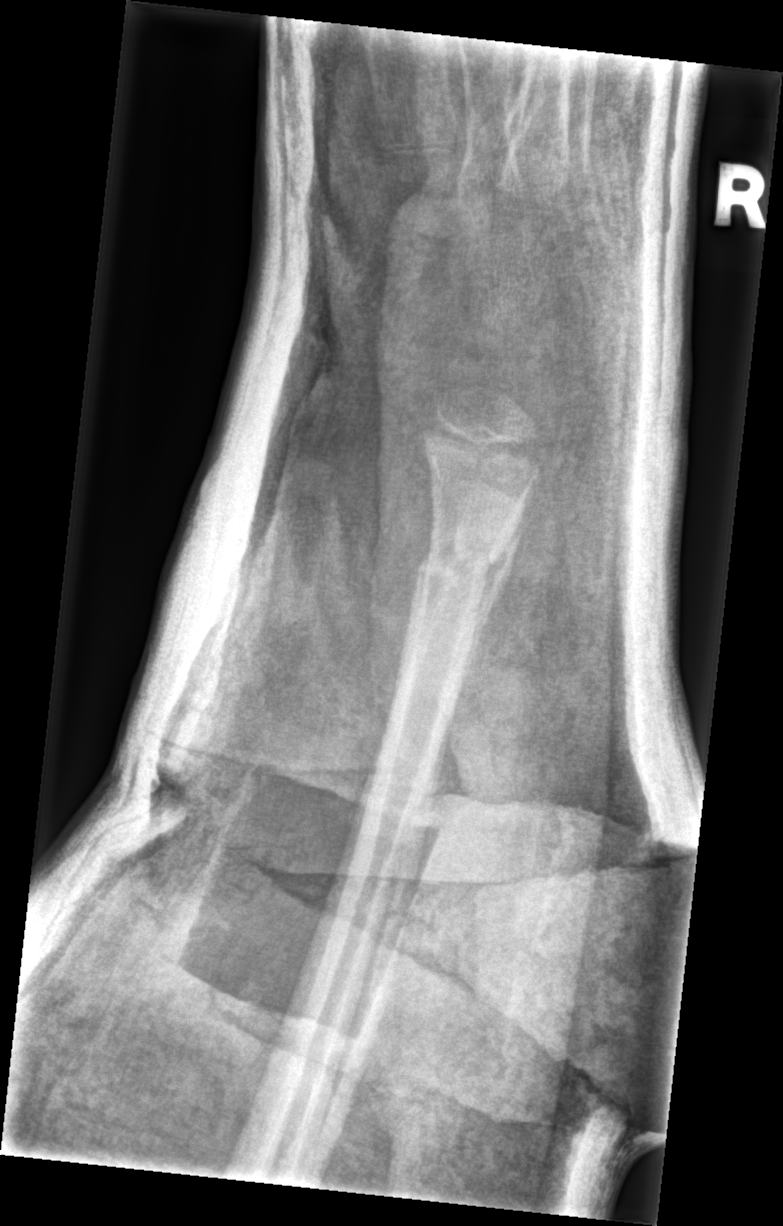

Right wrist plain film | lateral | 8.7y M:
Q: Fracture present?
A: Fx: [407, 517, 512, 604]